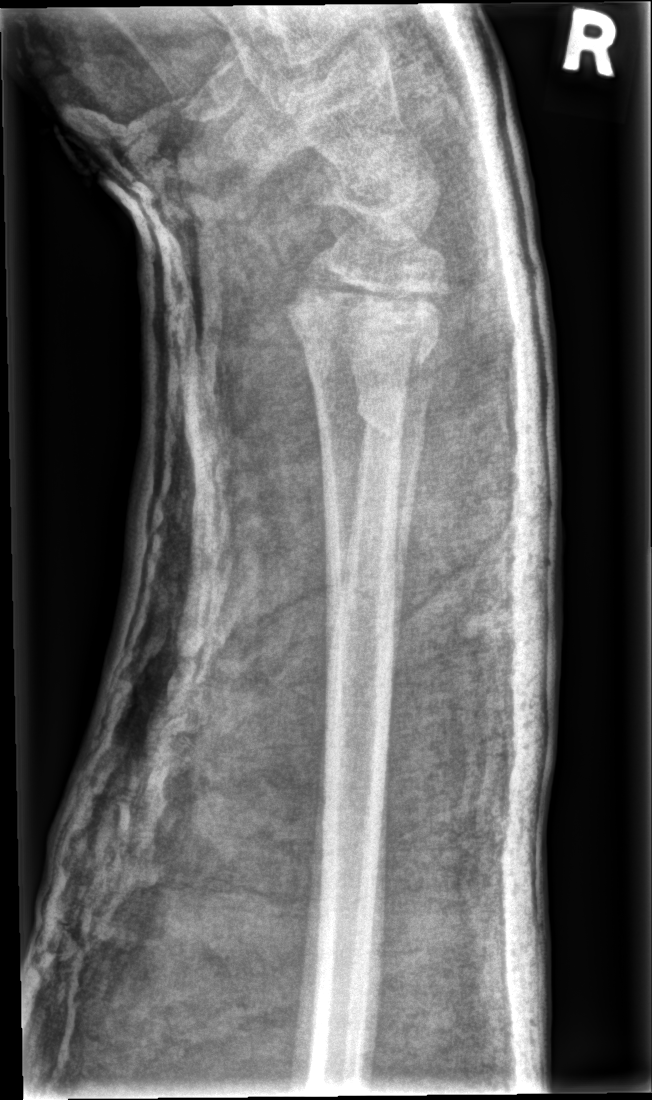 Lat view, right pediatric wrist radiograph, cast present:
AO classification = 23r-E/2.1; 23u-M/2.1
Fx = 279 259 451 374; 353 385 430 466